R wrist plain film; lat; 9.4y F; index exam; 339 x 900 px:

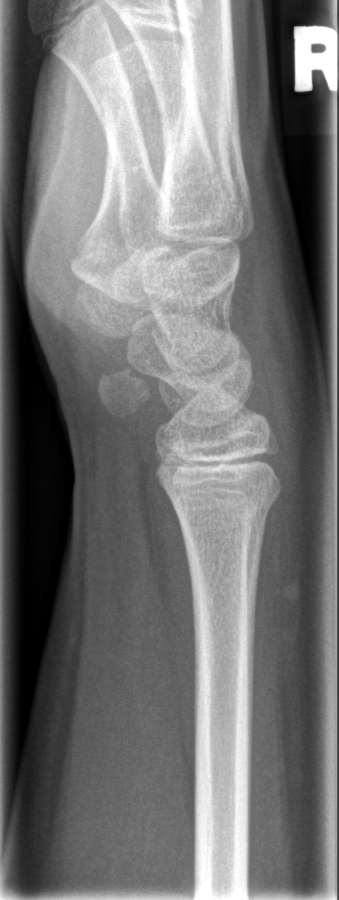

Q: Locate any fractures.
A: Bone fracture identified at <166,493>-<284,530>
Q: AO code?
A: AO/OTA classification: 23r-M/2.1